AP | left wrist plain film | female, 11.4 yo | Siemens:
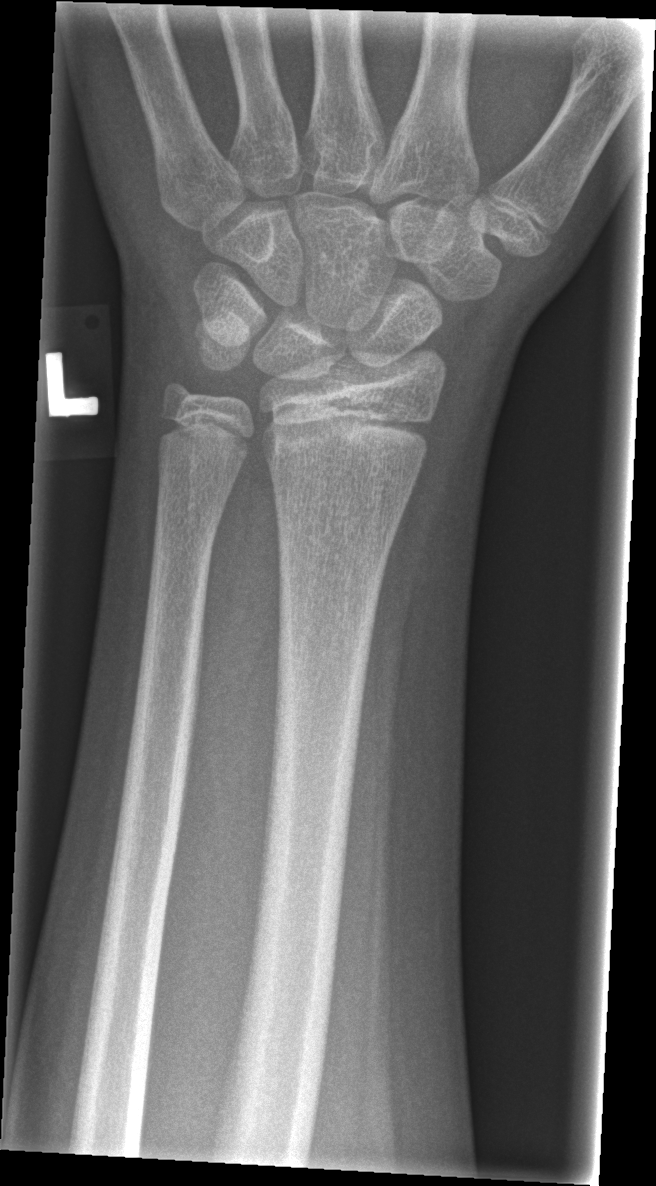 Fx = none labeled